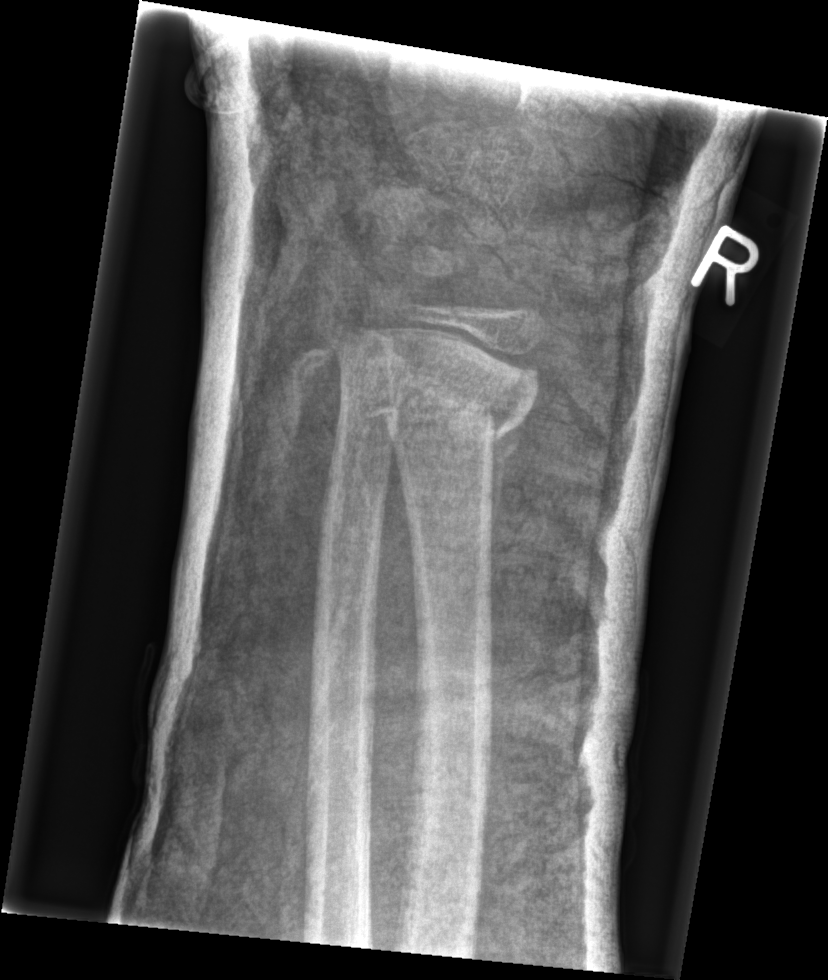 Rt wrist plain film · frontal projection · 6.8-year-old boy · imaged through cast · 119.2 mm image width:
Bounding boxes in image-pixel xyxy.
Fracture — [363, 366, 522, 458].
Periosteal reaction: [484, 410, 527, 547].